Rt wrist X-ray, frontal, 11.7-year-old girl, image size 531x900. 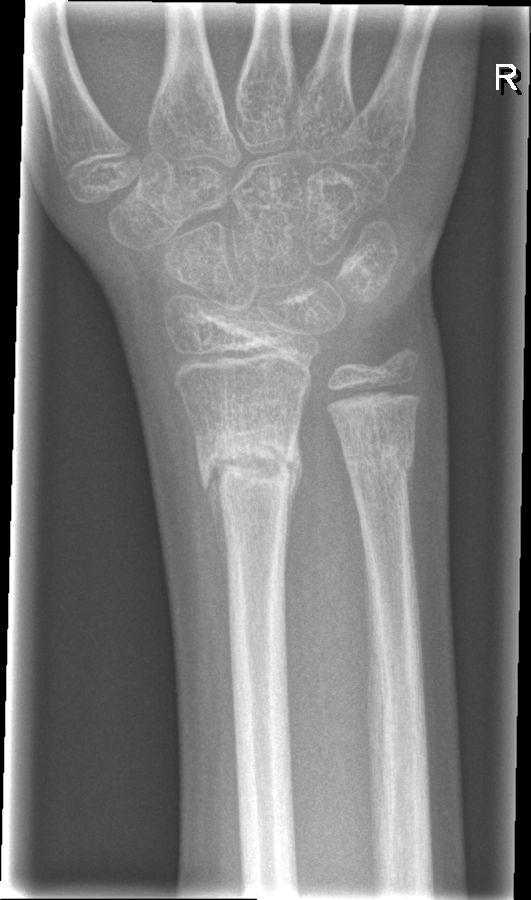 • Reduced bone mineral density.
• Periosteal new bone: <201,458>-<232,630>, <283,428>-<304,576>, <404,452>-<415,560>.
• AO code 23r-M/3.1; 23u-M/2.1.
• Fx — <195,411>-<307,501> <339,434>-<417,481>.